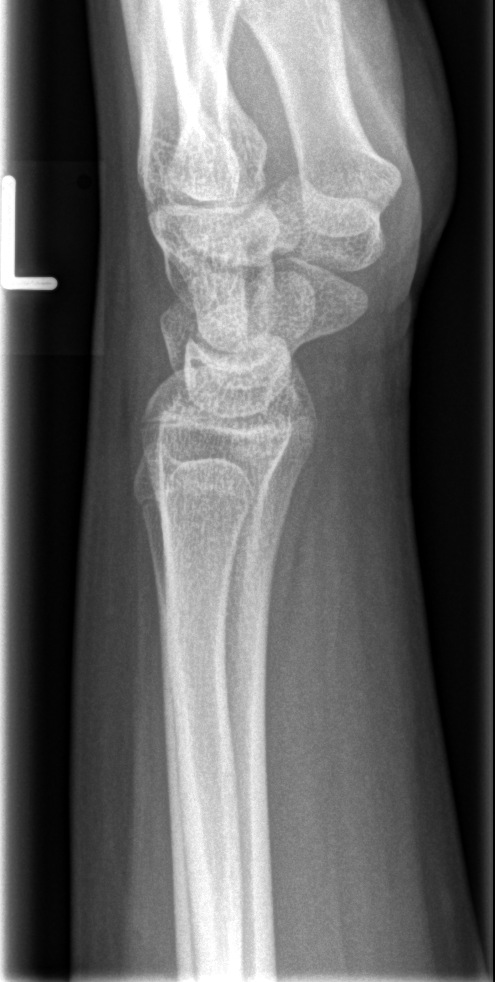

Left wrist plain film · lateral · initial study · Siemens —
{"fracture": "none labeled"}